Right wrist X-ray; frontal projection; index exam; 655x1084:

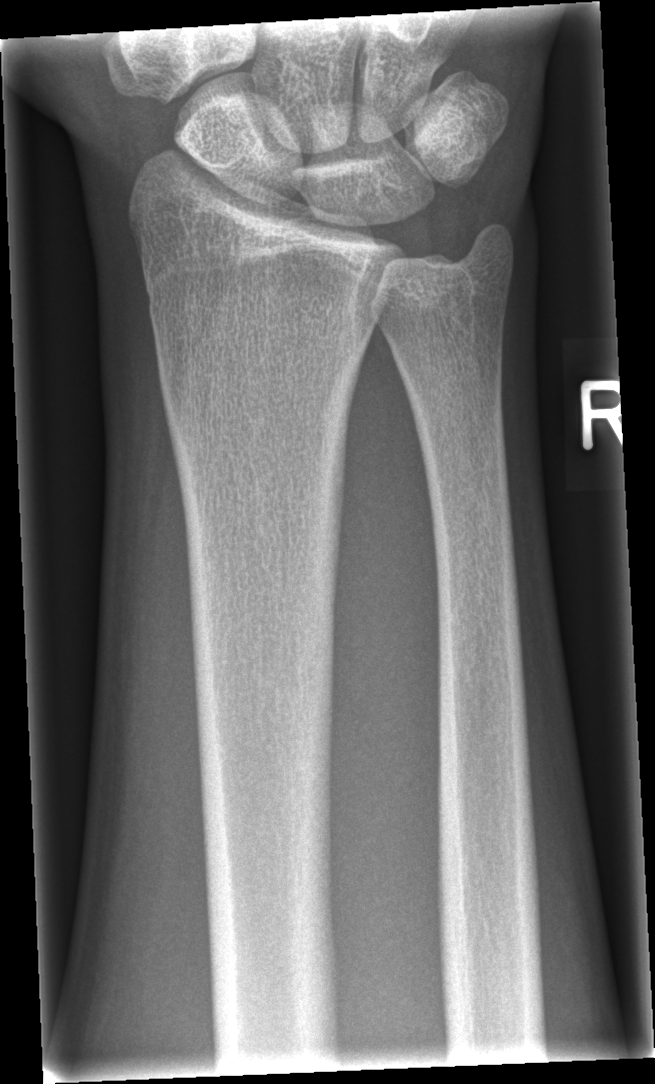 Fx: none.